Frontal view; right wrist plain film; subsequent exam; cast in situ.
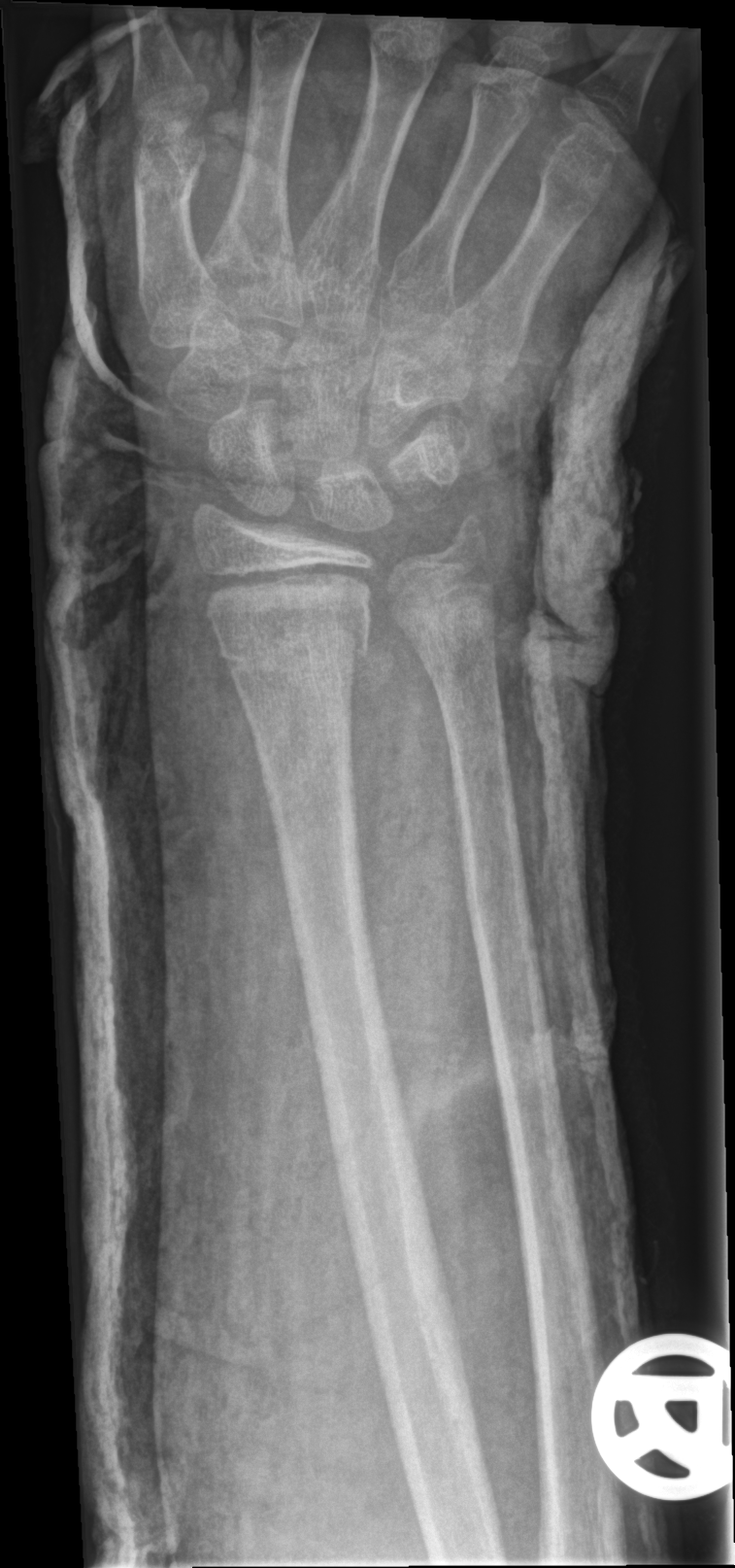
* Bone fractures — 217,603,379,681 | 429,510,500,590.
* Fracture classified AO/OTA 23r-M/3.1; 23u-E/7.